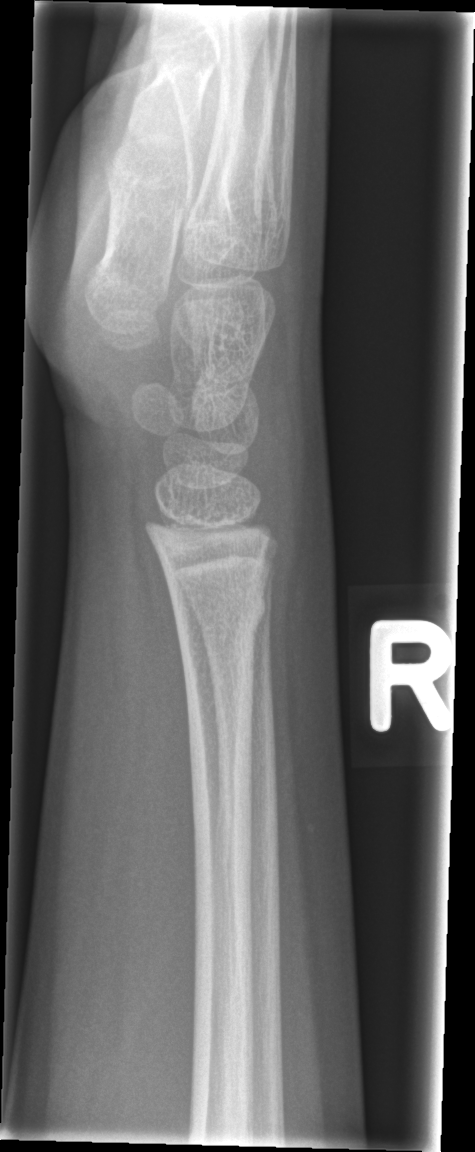

Lat projection · right wrist plain film · age 9.3 y, boy · initial study · acquired on Siemens
  fracture: [165, 585, 272, 652]